Lateral view | Lt pediatric wrist radiograph | subsequent exam —
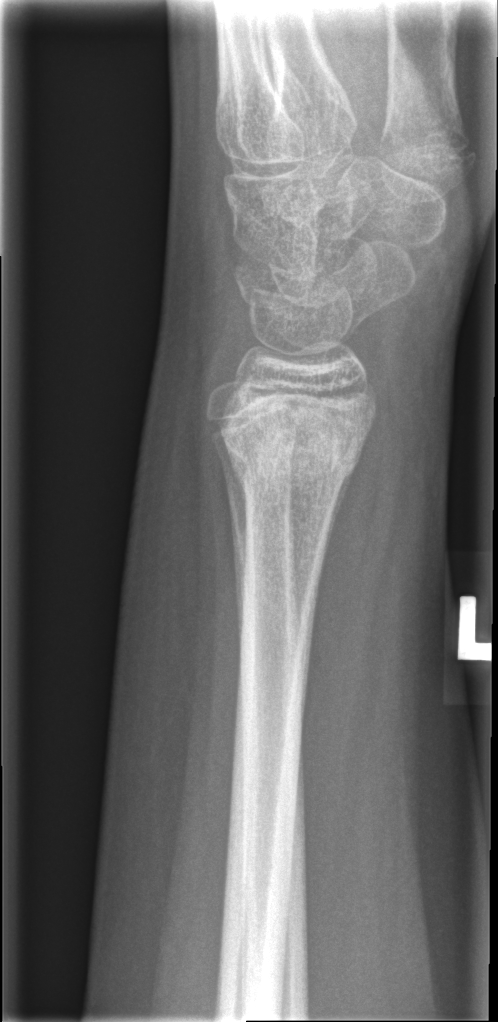

Q: Bone density?
A: Osteopenic
Q: What is the AO/OTA classification?
A: AO code 23r-M/3.1; 23u-M/2.1; 23u-E/7
Q: Fracture present?
A: Fx — [x1=223, y1=402, x2=366, y2=491]